L wrist plain film · PA projection · acquired on Siemens · 513x986 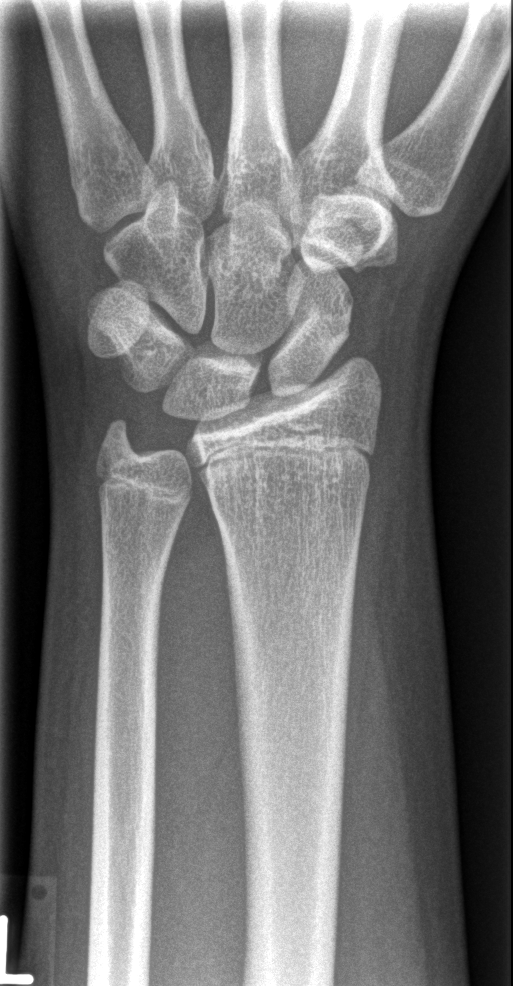 No fracture bounding box.